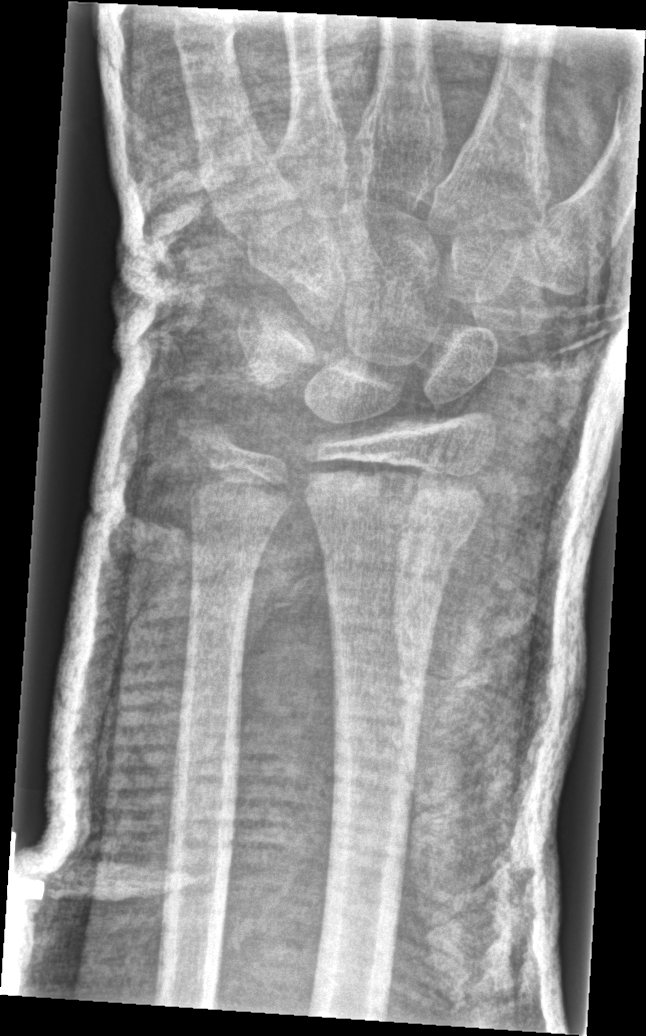
Lt wrist radiograph | PA/AP projection | subsequent exam | imaged through cast.
Bone fracture — (305, 492, 474, 570).